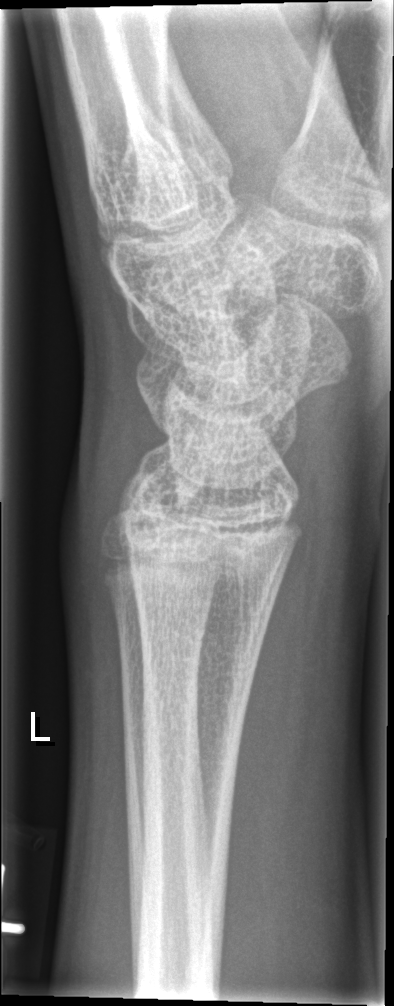

Lt plain radiograph of the wrist | lat | image width 56.7 mm
No fracture bounding box.